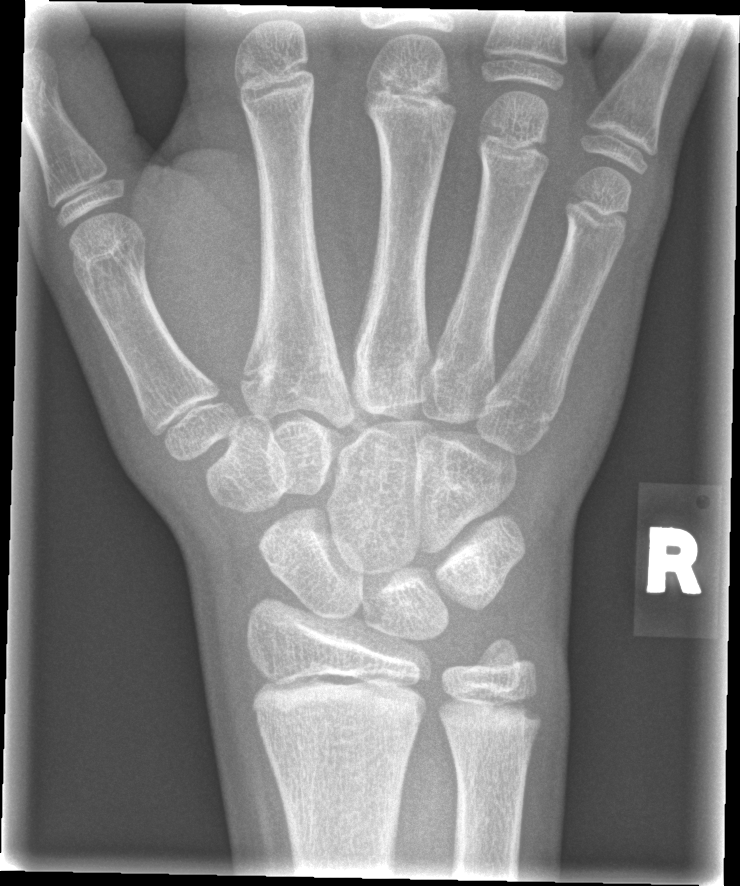
Posteroanterior view, right pediatric wrist radiograph, male, 12.1 yo, Siemens:
No fracture bounding box.